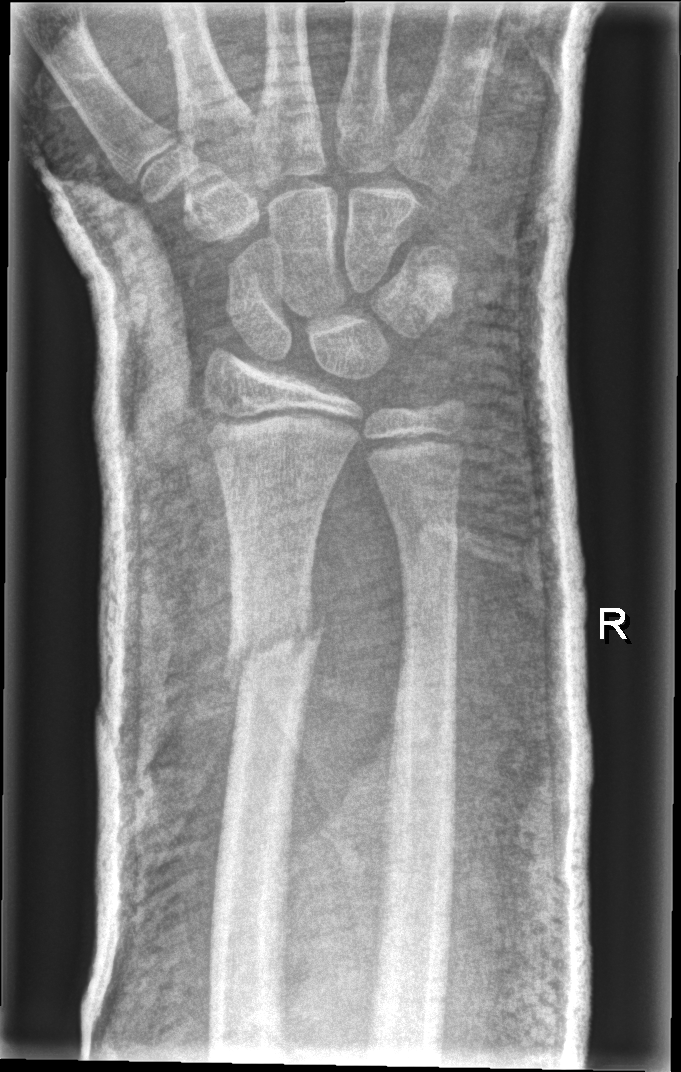 Right pediatric wrist radiograph, PA/AP view, age 10.6 y, girl, cast in situ, detector: Siemens —
Bone fracture: (229, 603, 322, 677); (382, 505, 463, 571).
AO/OTA classification: 23-M/3.1.